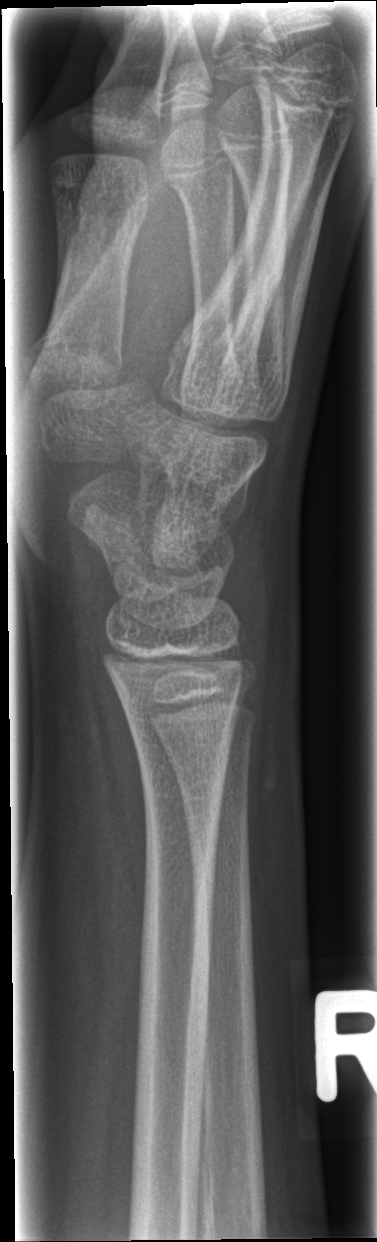

Right wrist pediatric wrist radiograph; lateral projection; Siemens:
- No fracture labeled.